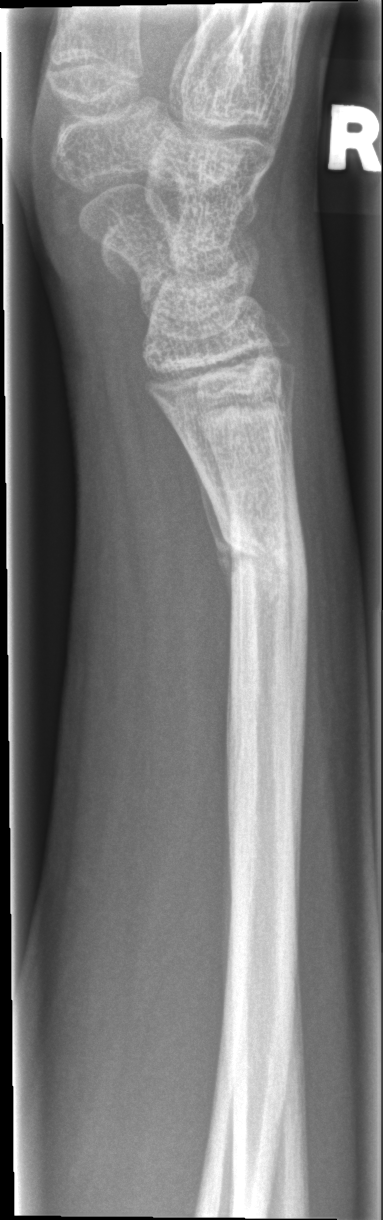
Right wrist plain radiograph of the wrist · lateral · Siemens
Fracture: 210,503,311,611
Periosteal new bone: 193,459,246,581
Osteopenia: present
AO classification: 23r-M/3.1; 23u-M/2.1